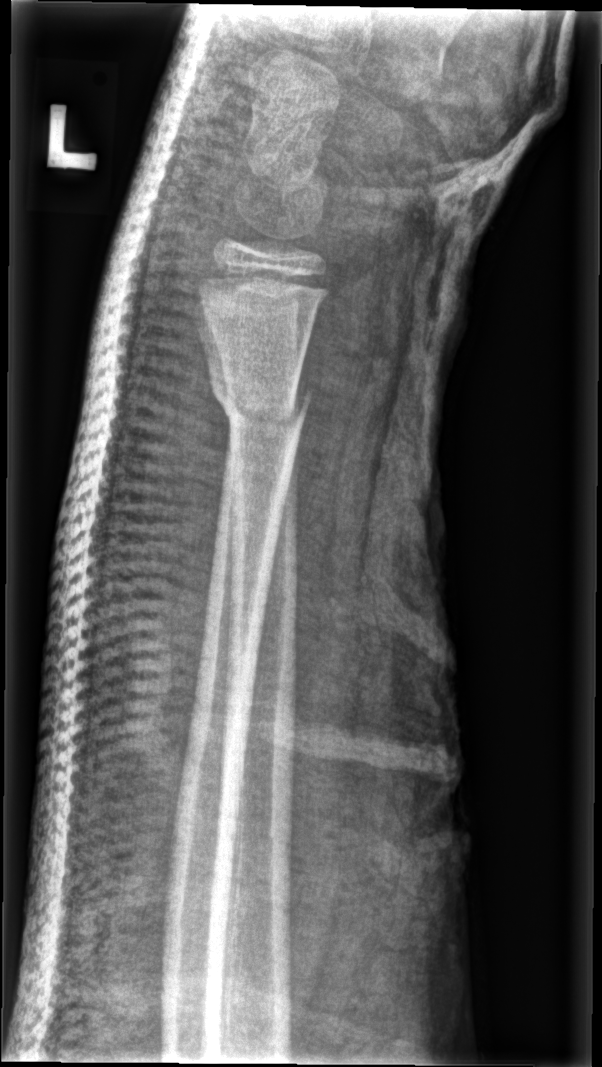

Left wrist radiograph; lateral projection; 10-year-old male; in cast; 602x1067:
FINDINGS: Fx: [x1=207, y1=374, x2=316, y2=440].